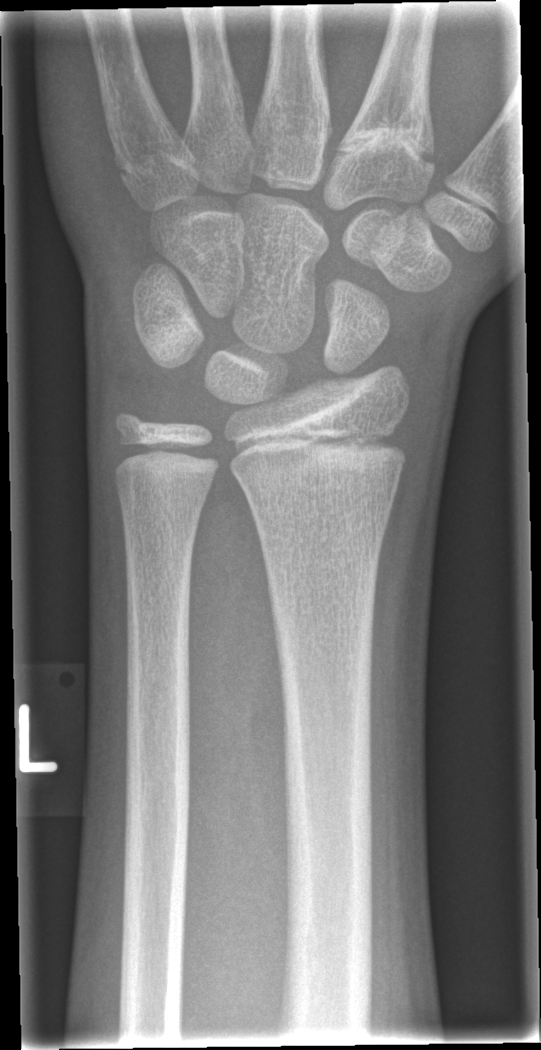
Lt wrist plain film · frontal projection · initial study.
Q: Fracture present?
A: No fracture labeled